Lat · left wrist XR · 12.2-year-old boy · detector: Siemens · 93.0 mm image width

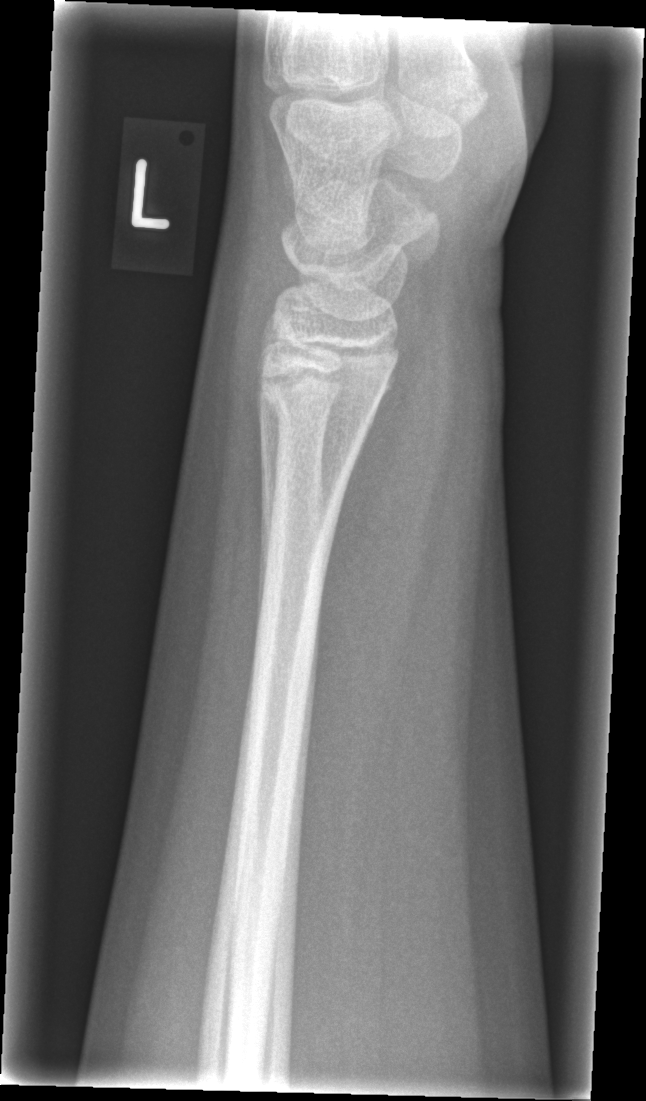 Pronator sign = 1 @ bbox(316, 338, 440, 729)
Fracture = 1 @ bbox(254, 357, 390, 445)